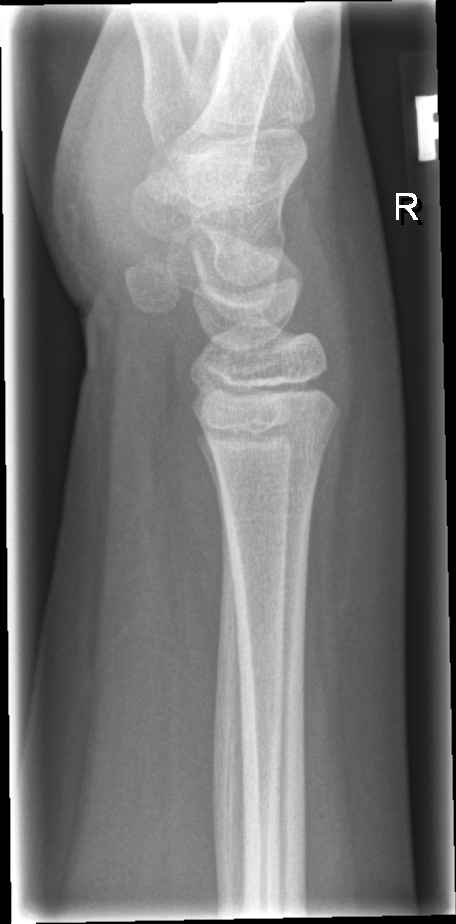

Lat projection, right wrist plain film, 10.4-year-old male, index exam:
  fracture: none labeled